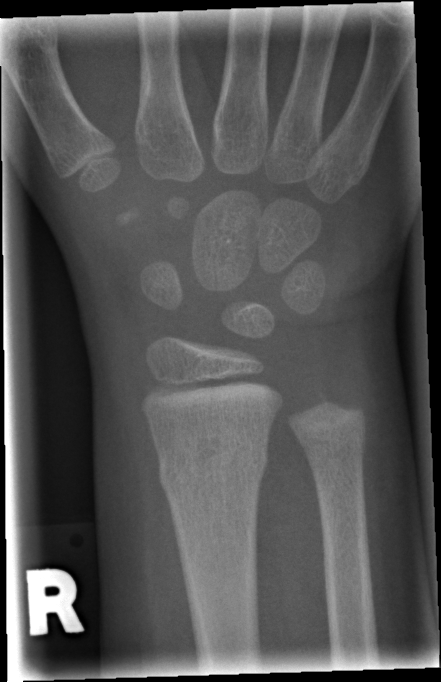

PA/AP view, right wrist XR, pediatric patient (female, age 4.8), image 63.5 mm wide, 441 x 682 px:
(bounding boxes in image-pixel xyxy)
Fx = 1 @ 153 431 273 502